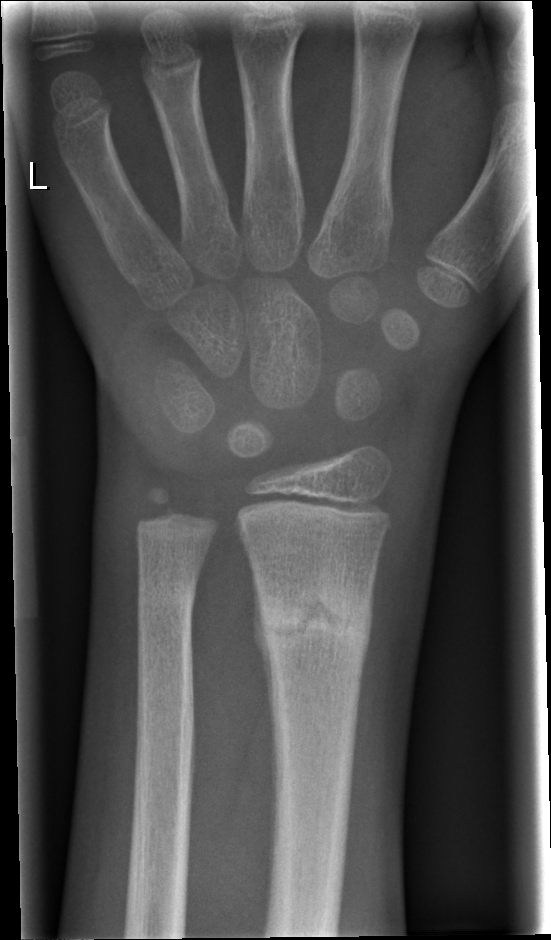

Left wrist pediatric wrist radiograph, PA/AP view, age 6.7 y, boy, follow-up study, Siemens, 79.3 mm image width, image size 551x940.
FINDINGS: Osteopenic. Periosteal new bone — [253, 578, 276, 737]. Fractures — [252, 584, 374, 652] [134, 579, 200, 621].